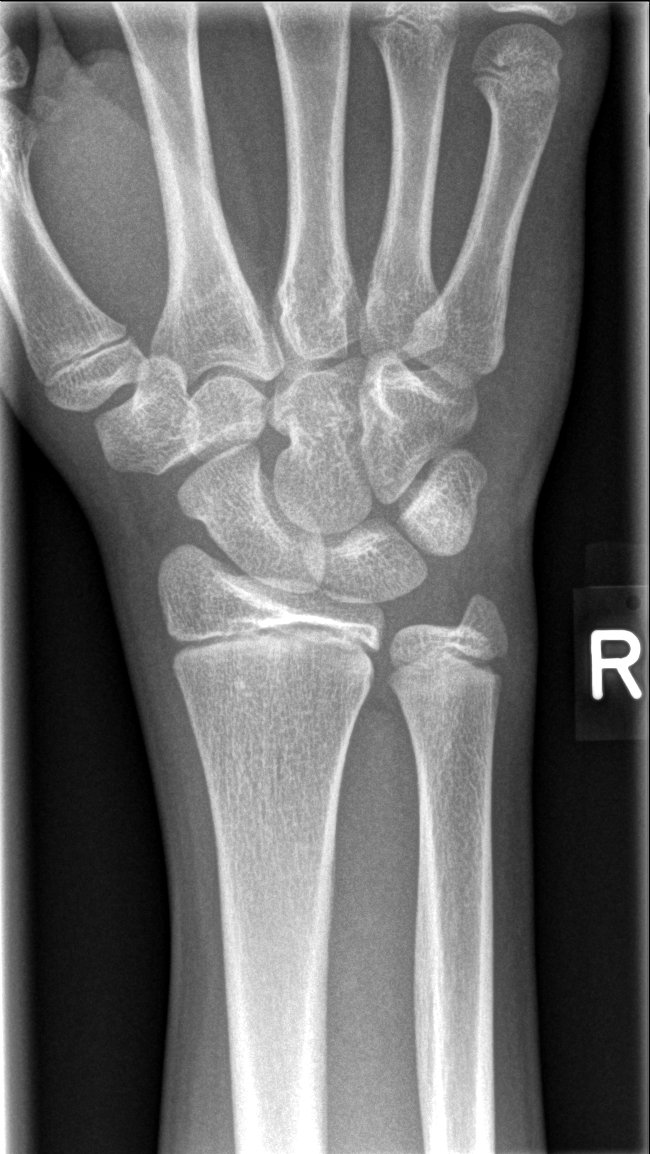

PA/AP view, right wrist pediatric wrist radiograph, initial study, 650 x 1154 px.
AO code: 23r-M/2.1
Fx: present but not clearly seen in this view